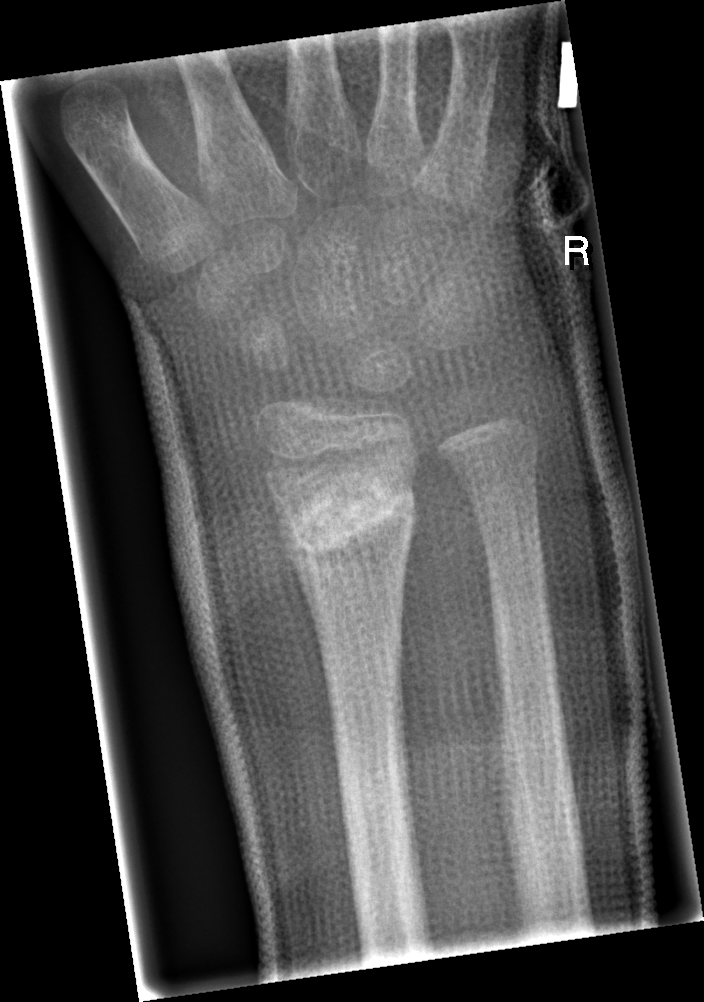

Posteroanterior projection | R wrist plain film | age 6.8 y, male
Findings: AO/OTA classification: 23r-M/3.1. One periosteal thickening at 268 485 324 668. Fx identified at 268 469 428 568.